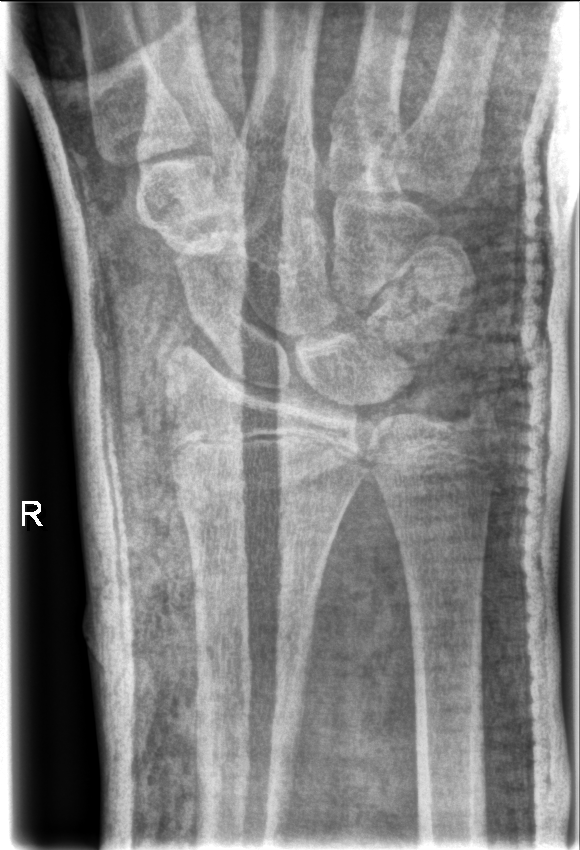 AP projection, right wrist radiograph, 14.5y F, in cast, image size 580x850.
FINDINGS: Fracture classified AO/OTA 23r-M/2.1. Fracture: present but not clearly seen in this view.